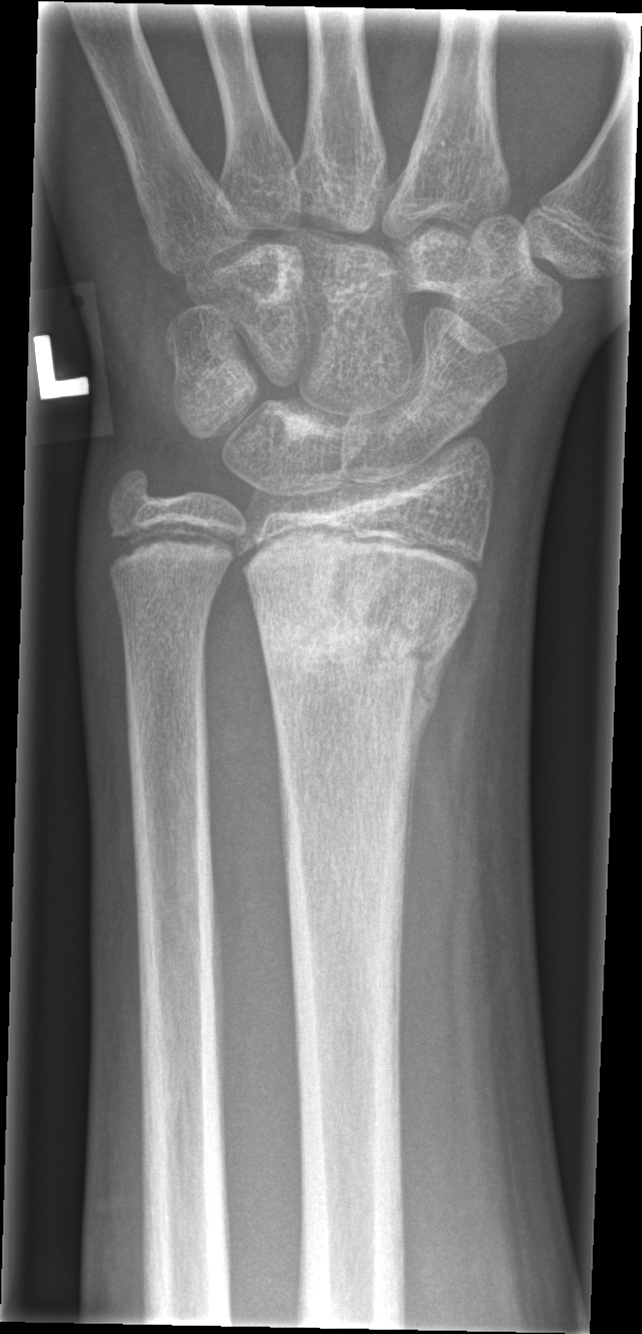
Lt plain radiograph of the wrist, frontal projection, boy, 14.3 yo, subsequent exam
AO classification: 23r-M/3.1; 23u-E/2.1
Osteopenia: present
Periosteal new bone: 402 636 457 914
Fracture: 249 558 482 705 | 103 517 242 573